L pediatric wrist radiograph, frontal view, pediatric patient (male, age 11.9), 479x874 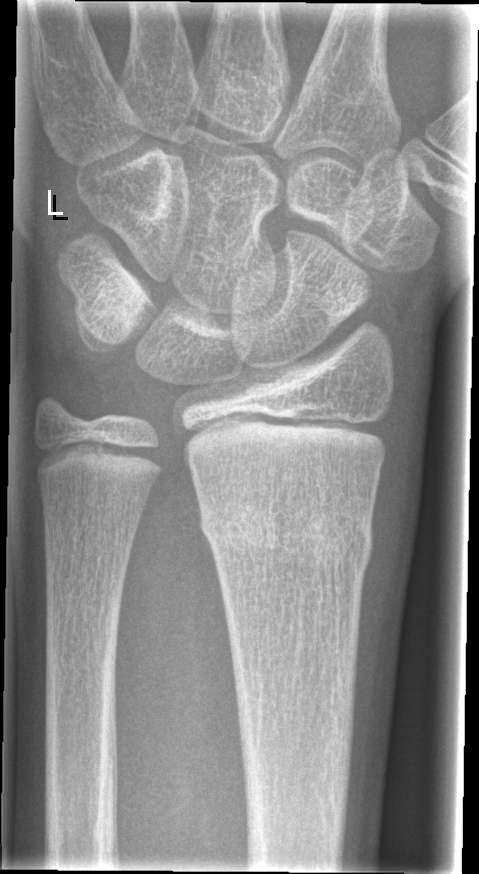 - One fracture at <200,492>-<375,581>.
- AO/OTA classification: 23r-M/2.1.